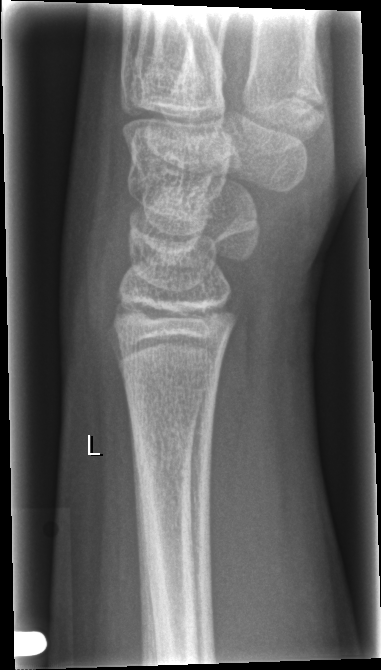

Left wrist X-ray; lateral; 10.1-year-old female; acquired on Siemens:
Fx: none labeled